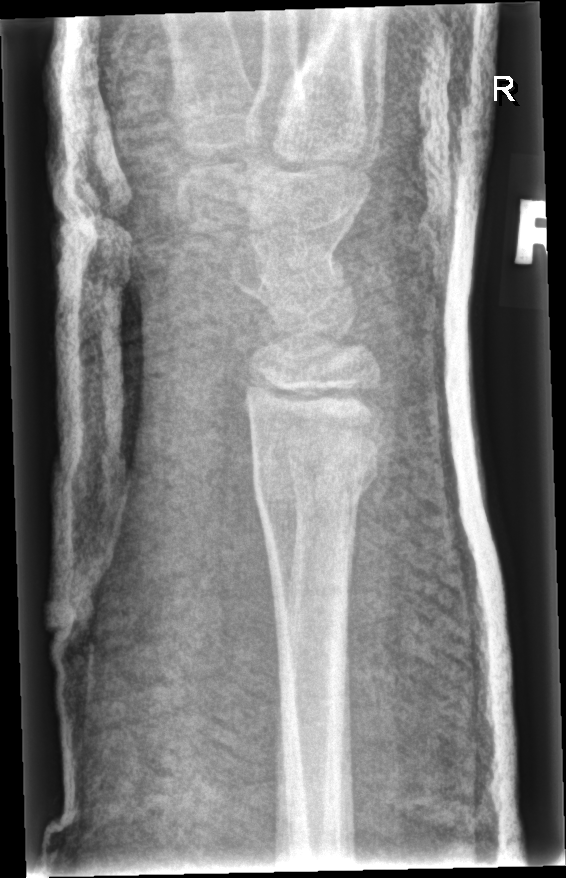
Lat; Rt wrist X-ray; 11-year-old boy; imaged through cast.
AO code: 23r-M/3.1
Fx: 1 @ [x1=249, y1=440, x2=382, y2=522]